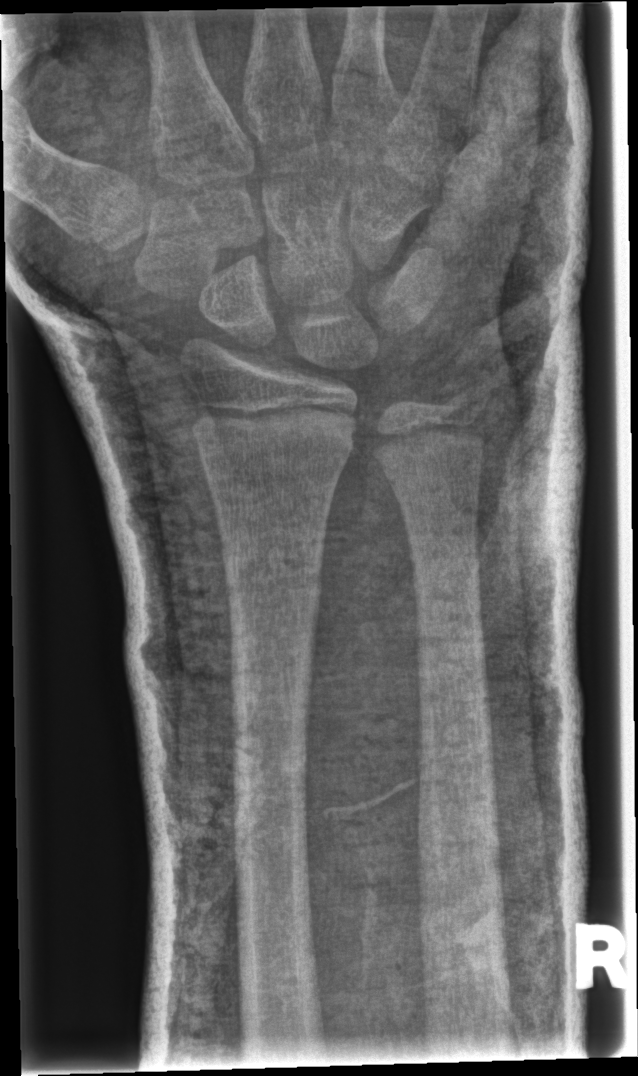
AP · Rt wrist plain film · acquired on Siemens · image 91.9 mm wide · image size 638x1076:
(boxes as x1,y1,x2,y2 (top-left / bottom-right, pixel units))
fracture: 2 @ <218,542>-<327,602>, <433,371>-<491,430>
AO/OTA: 23r-M/3.1; 23u-E/7